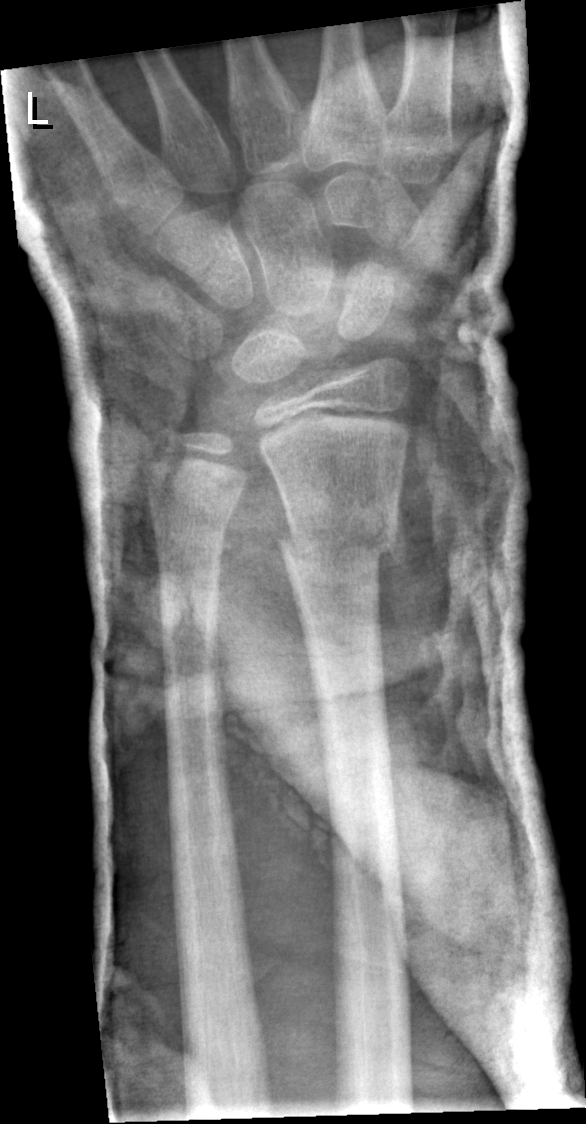 AP · L pediatric wrist radiograph · age 8 y, male · cast in situ · 84.4 mm image width:
Bone fracture: (left=276, top=507, right=406, bottom=581)
AO code: 23r-M/3.1